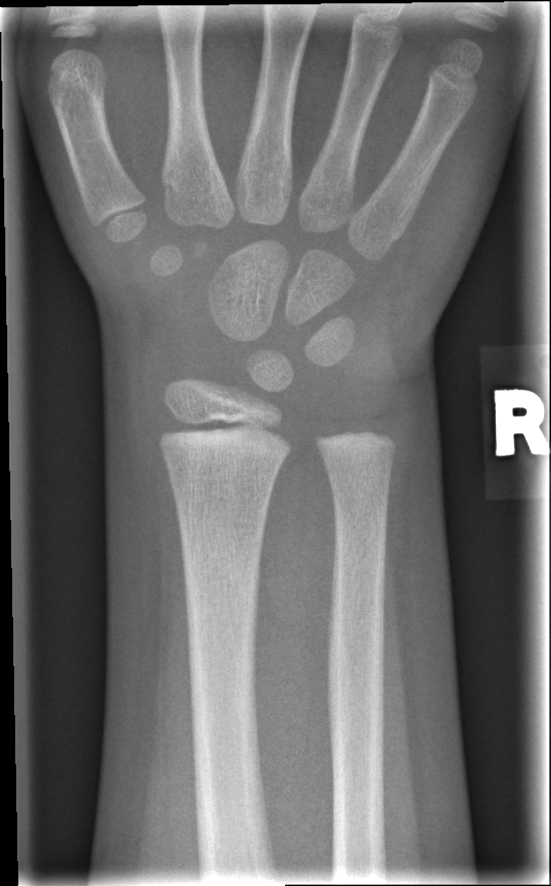

Frontal projection, right wrist plain film, 551 x 886 px.
Fx: none.